Left wrist radiograph · frontal view 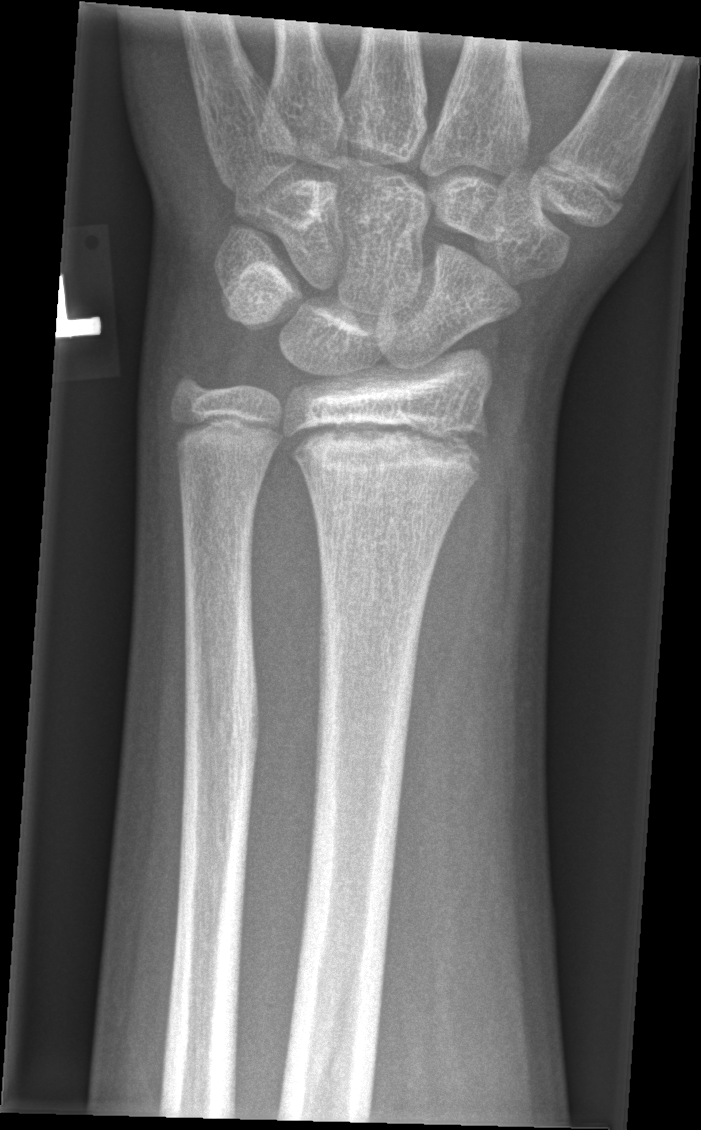 Fracture identified at 283 411 492 492.
AO/OTA classification: 23r-E/2.1.